Frontal; R wrist radiograph; 14.1y M:

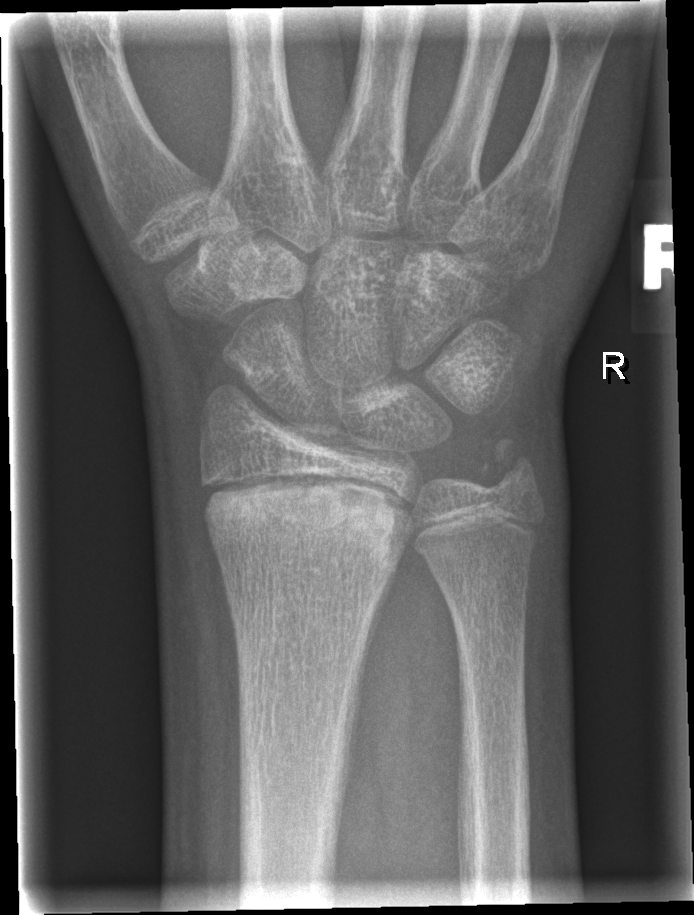
Pixel coordinates, top-left origin, xyxy.
Fractures — <199,472>-<415,571> <477,435>-<542,501>.
Decreased bone density (osteopenia).
AO/OTA classification: 23r-E/2.1; 23u-E/7.
One periosteal thickening at <341,551>-<402,799>.